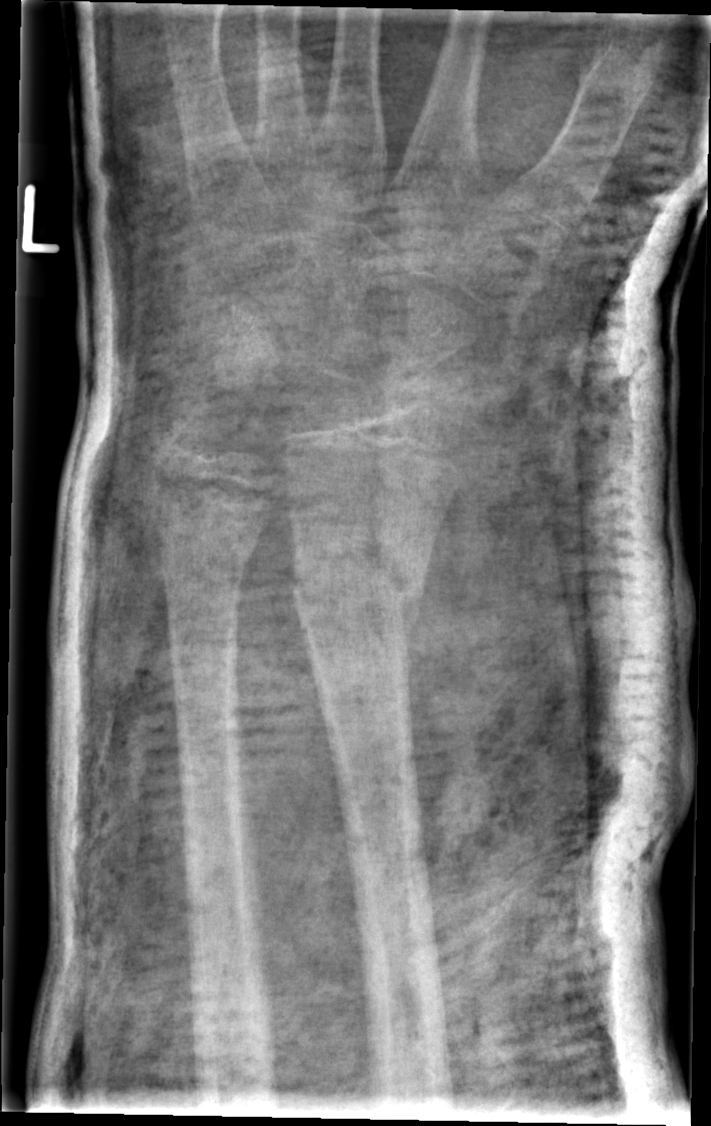
Lt pediatric wrist radiograph · frontal view —
Fracture identified at [285, 520, 431, 635]; [151, 515, 261, 591]. Fracture classified AO/OTA 23r-M/3.1; 23u-M/2.1.